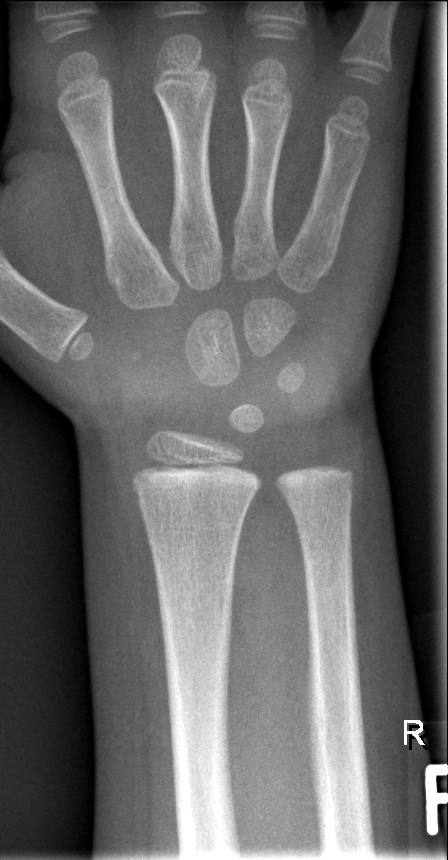

R wrist plain film, posteroanterior view —
FINDINGS: No fracture annotation.